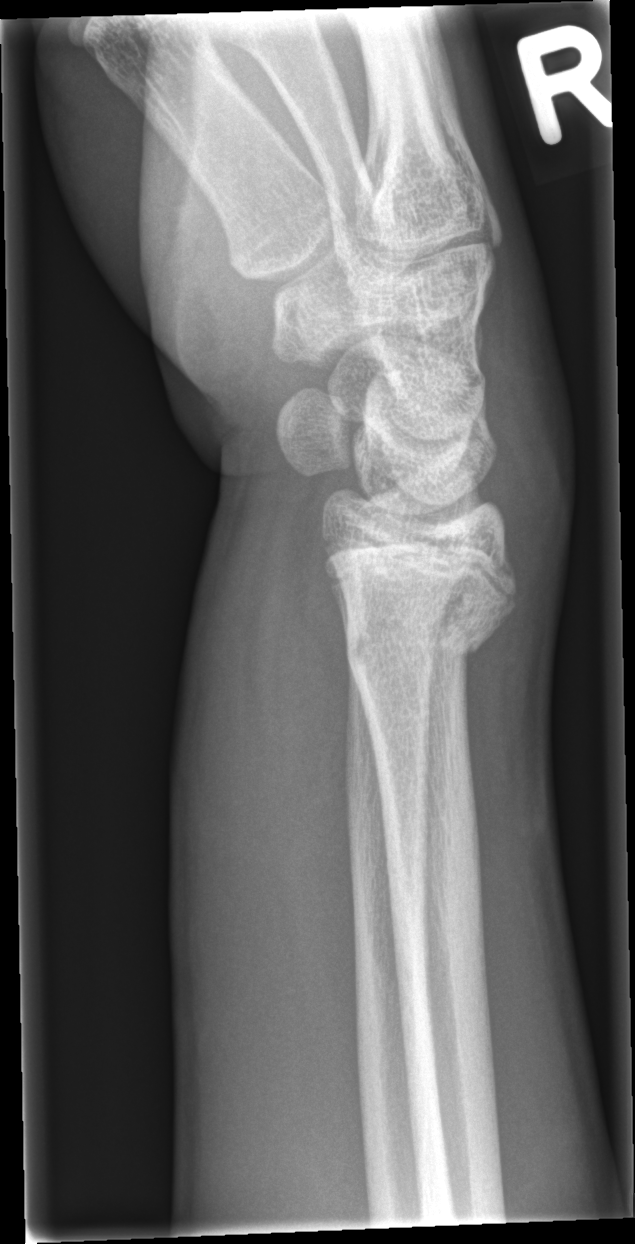
R pediatric wrist radiograph | lat view | pediatric patient (male, age 15.2) | presentation radiograph | acquired on Siemens —
# coordinates are [x1, y1, x2, y2] in image pixels
ao: 23r-M/3.1; 23u-E/7
softtissue: 2 @ bbox(171, 498, 367, 1168), bbox(476, 255, 577, 572)
pronatorsign: bbox(275, 532, 356, 1005)
fracture: 1 @ bbox(333, 562, 522, 688)